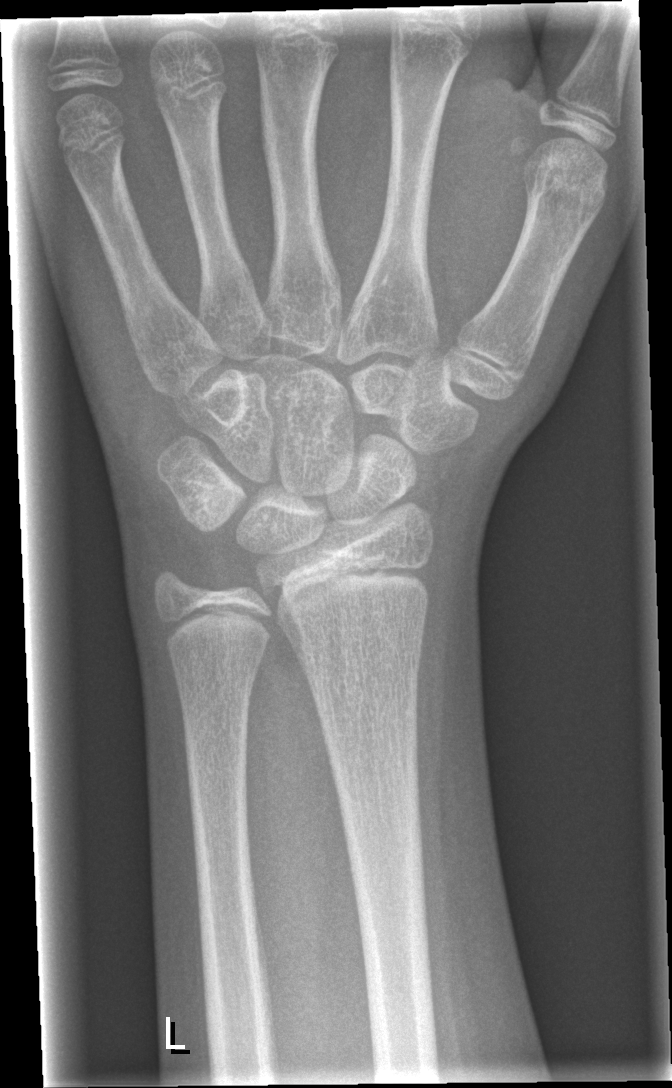 Posteroanterior projection, L plain radiograph of the wrist, girl, 10.4 yo, presentation radiograph:
* Fx: none.